Lateral view; right wrist radiograph; 13.8-year-old boy; 58.3 mm image width. 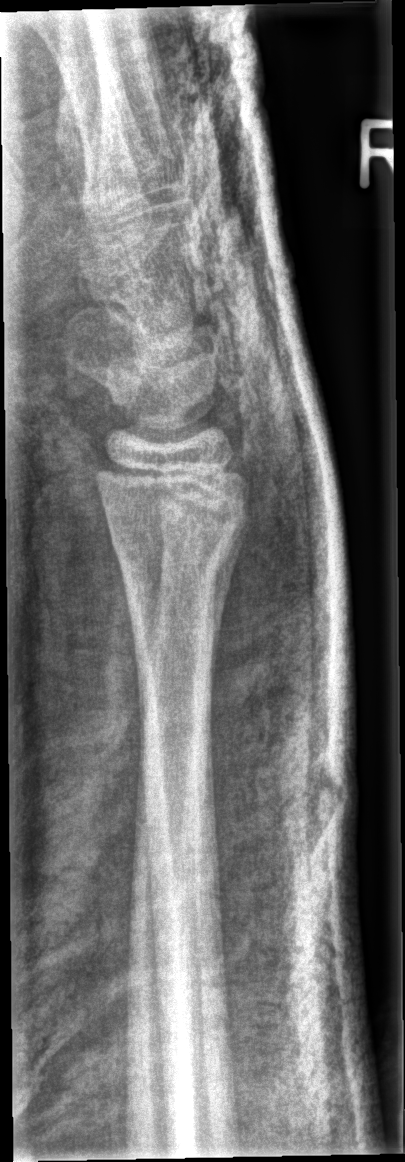 periostealreaction: 1 @ [211, 510, 249, 700]
fracture: 1 @ [101, 504, 243, 592]